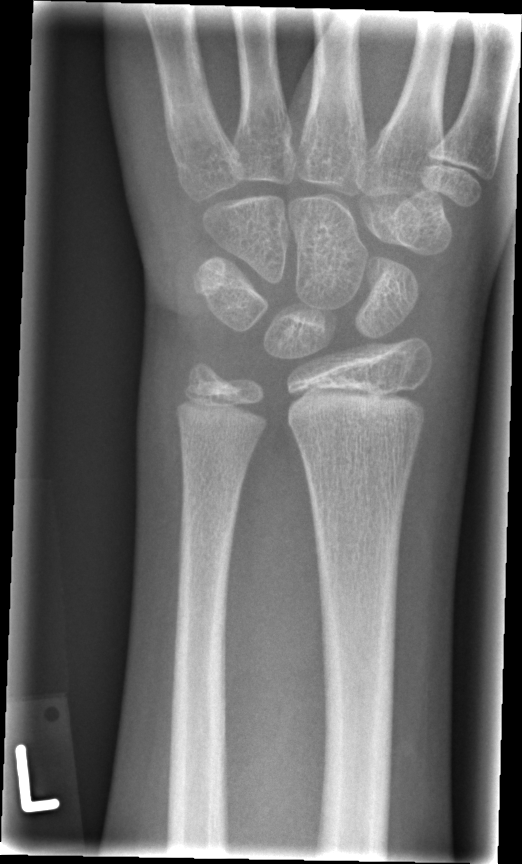

Frontal view; Lt wrist XR; pediatric patient (girl, age 8.6):
Fx: none labeled